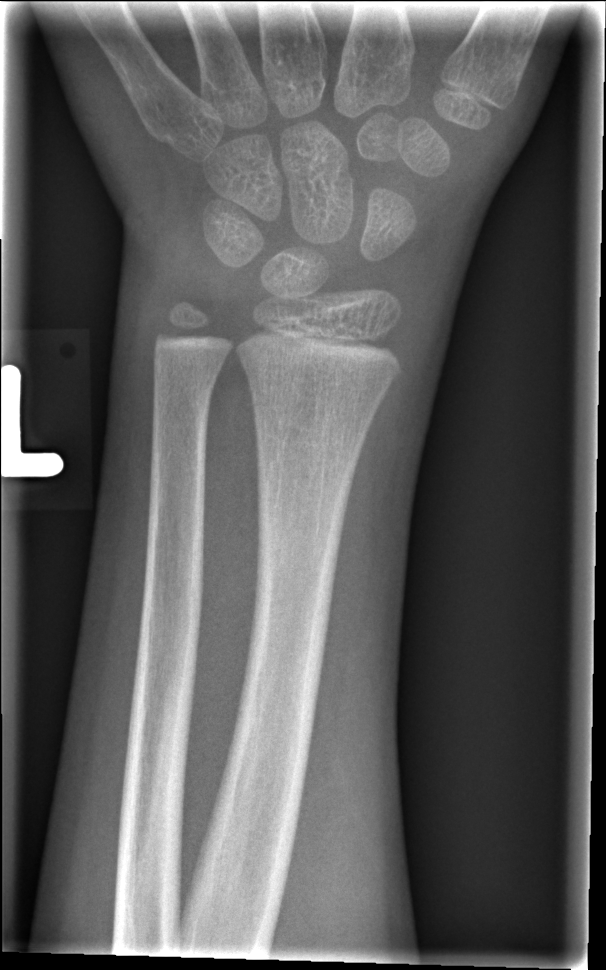 Left wrist radiograph; AP view; Siemens
{"fracture": "none labeled"}